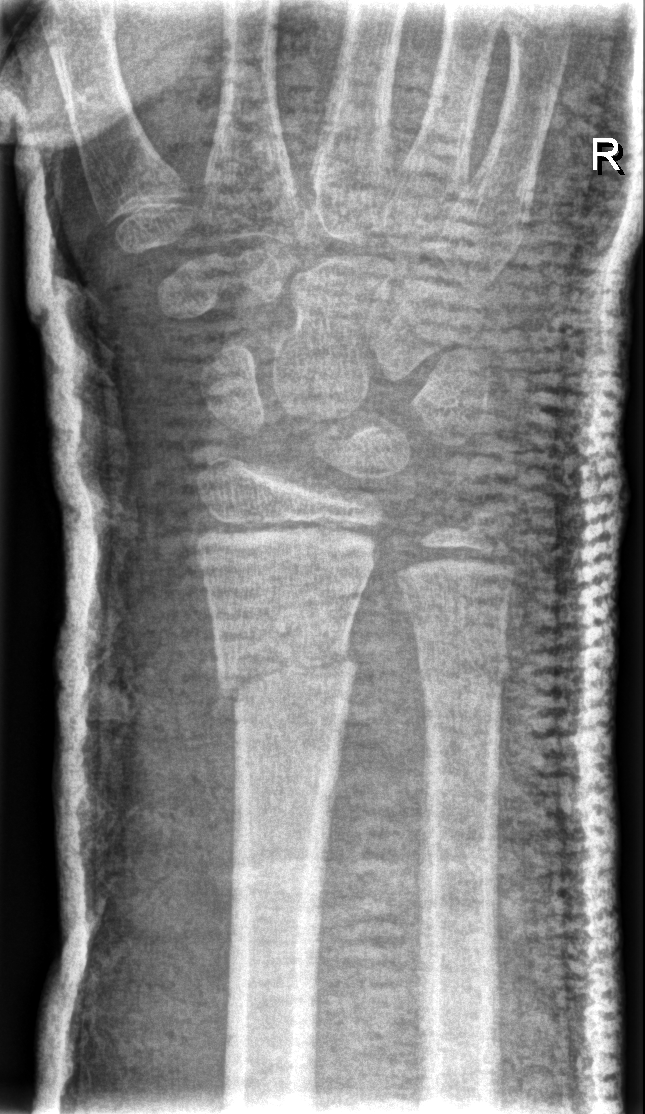

PA/AP projection | right wrist X-ray | 11.7y M | 645 by 1114 pixels
FINDINGS — Fracture identified at bbox(213, 623, 360, 724) bbox(413, 643, 515, 698).